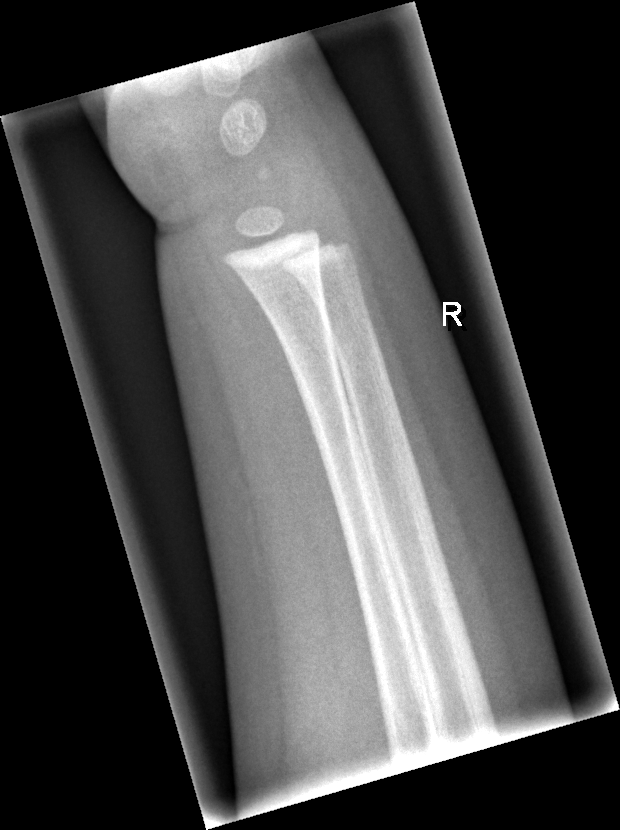 Rt plain radiograph of the wrist, lat, 2y F:
bone fracture: none labeled